AP view; L wrist plain film; 92.4 mm image width; 642x863 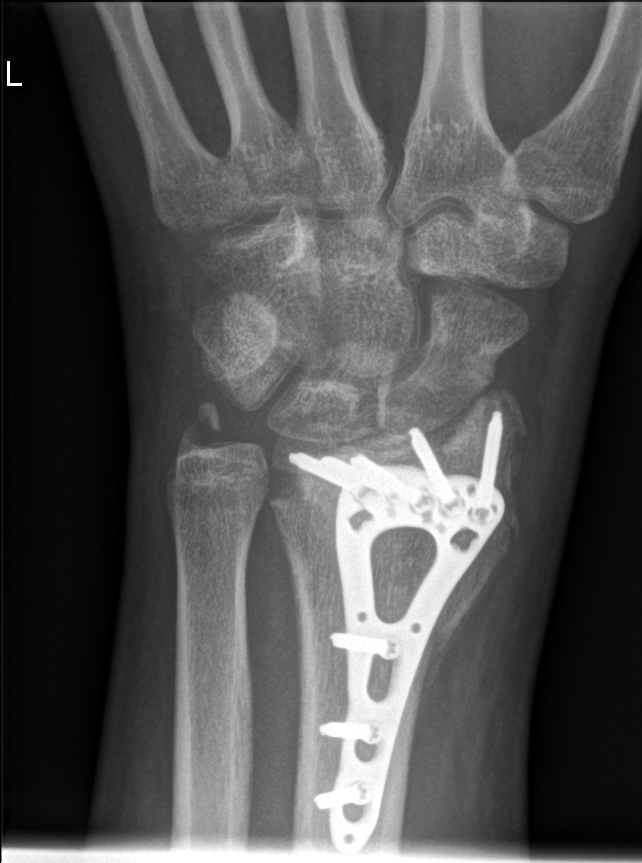

Coordinates are [x1, y1, x2, y2] in image pixels.
Bone fractures — 264 382 527 678 | 167 392 229 464.
AO/OTA classification: 23r-M/3.1; 23u-E/7.
Hardware — 281 414 505 857.